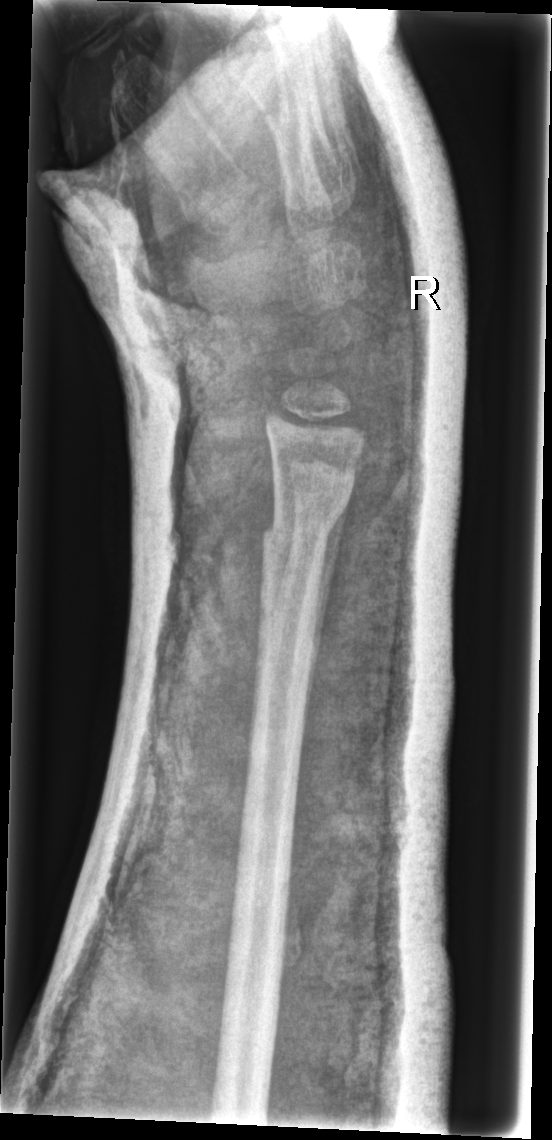
R pediatric wrist radiograph; lateral view; follow-up; imaged through cast; acquired on Siemens:
Bone fracture identified at 256 488 355 572. AO code 23r-M/3.1.